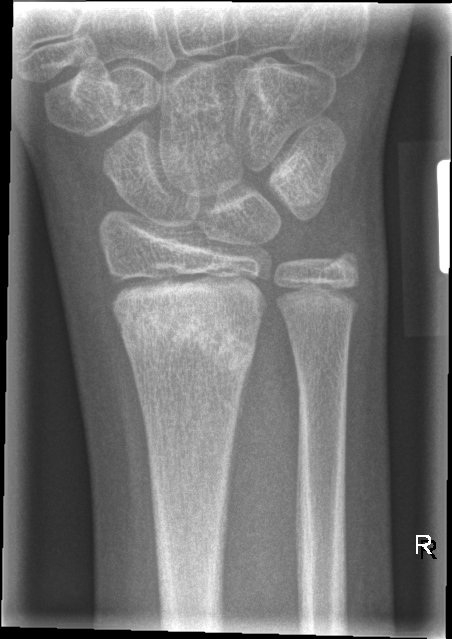
Right wrist XR, frontal projection, image size 452x639:
Fracture: (112, 270, 268, 382).